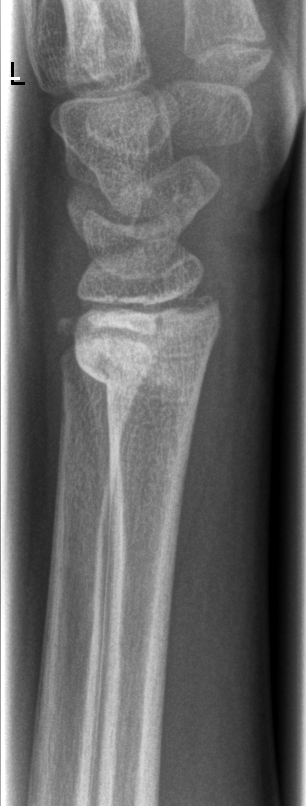 Lt wrist X-ray · lat view · male, 12.3 yo
Findings: (bounding boxes in image-pixel xyxy) Periosteal thickening identified at 79,365,112,524; 53,380,69,534. Fracture classified AO/OTA 23-E/2.1; 23u-E/7. Fracture identified at 73,288,223,402.